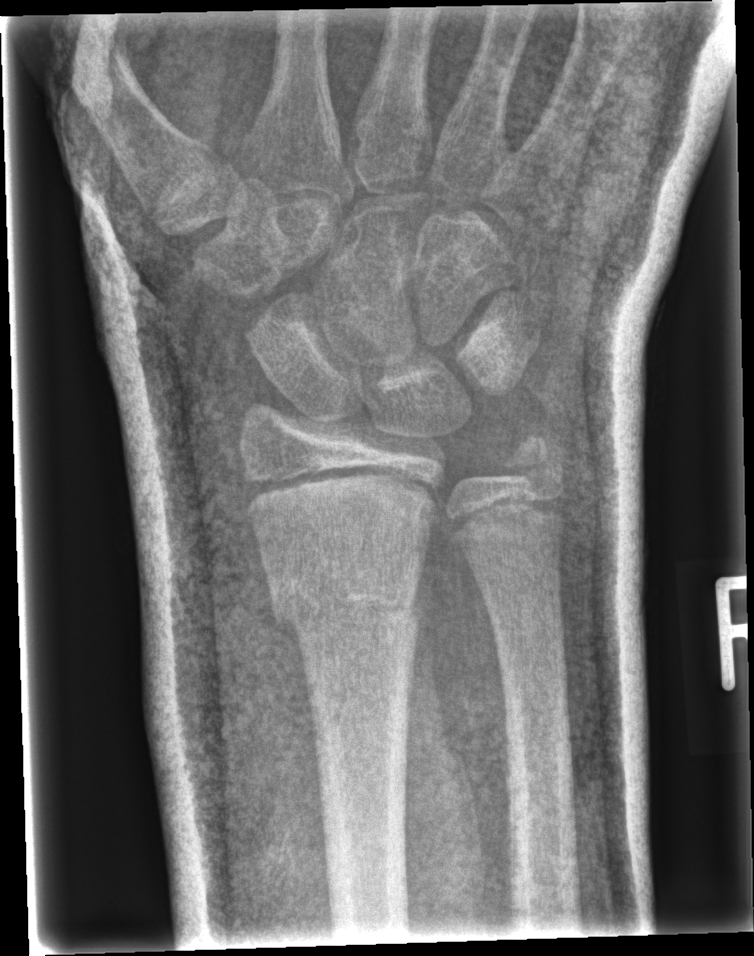 PA view; right pediatric wrist radiograph; cast present; 754 by 956 pixels —
FINDINGS: (bounding boxes in image-pixel xyxy) Bone fractures — (left=266, top=565, right=425, bottom=655); (left=496, top=425, right=567, bottom=497).